Right plain radiograph of the wrist; PA view; follow-up; imaged through cast —

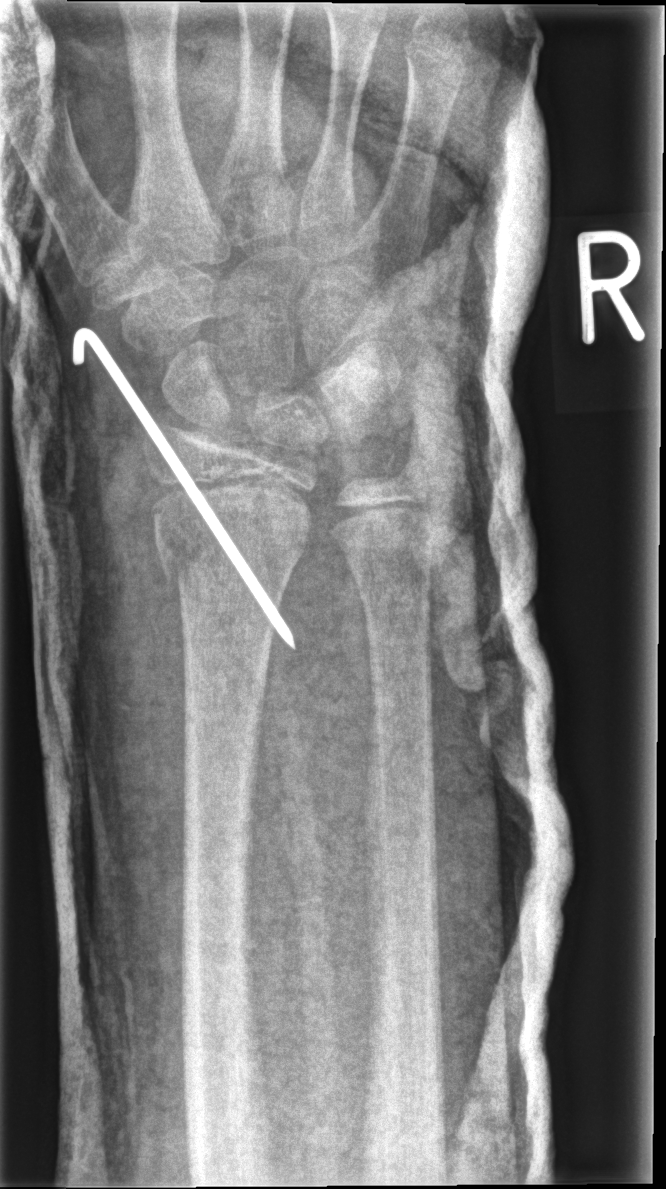 Hardware: 1 @ [69, 322, 299, 652]
Fx: 1 @ [151, 491, 311, 588]
AO/OTA: 23r-E/2.1; 23u-E/7